Left wrist XR, posteroanterior view, male, 9.8 yo, 652 by 1198 pixels —

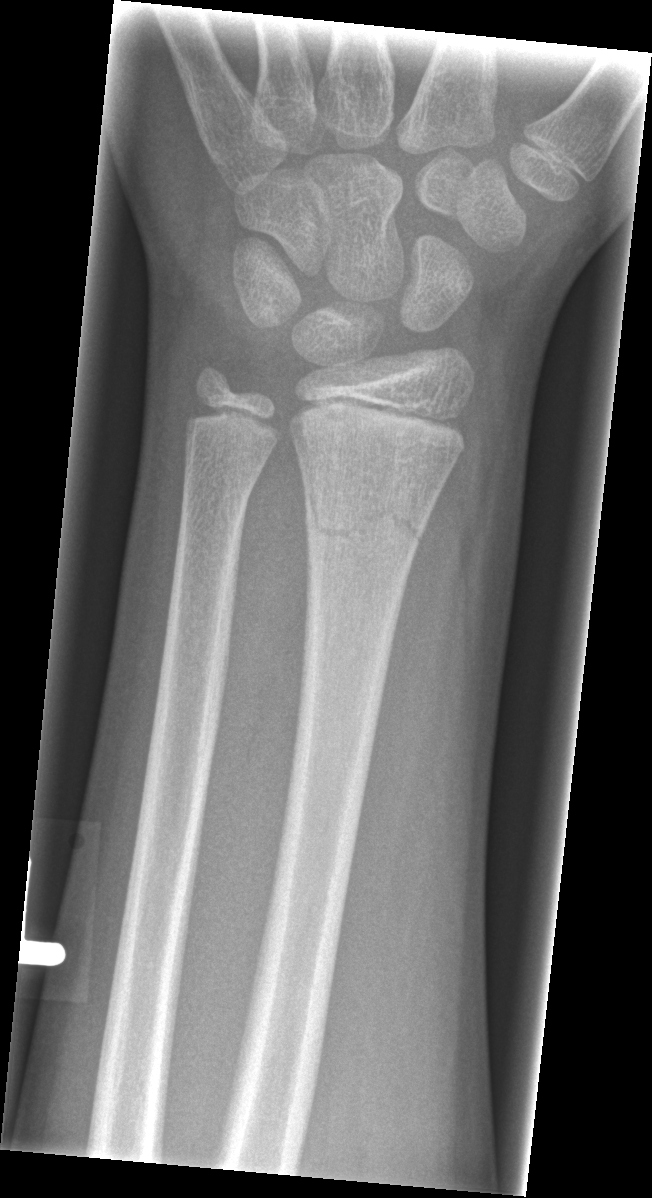

FINDINGS — AO code 23r-M/3.1. Fx: <296,488>-<437,556>.